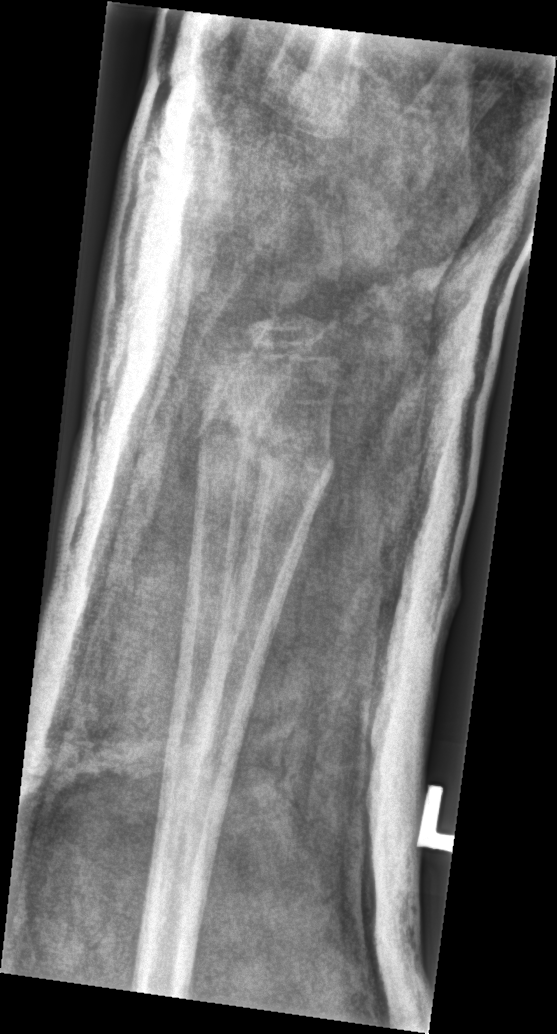

Lat | left wrist radiograph | 7.5y M | 557 by 1034 pixels.
Q: Is there a fracture?
A: Fracture identified at (235, 420, 337, 505) (191, 406, 274, 464)
Q: What is the AO/OTA classification?
A: AO code 23-M/3.1